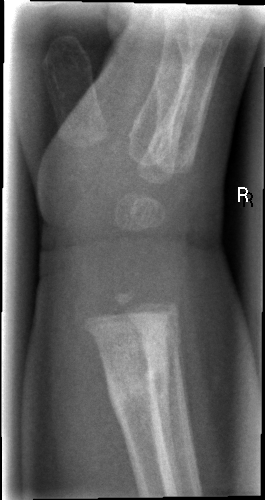

Lat view; right wrist plain film; female, 1.3 yo; index exam
FINDINGS: (boxes as x1,y1,x2,y2 (top-left / bottom-right, pixel units)) Fracture identified at <103,358>-<171,418>, <135,325>-<186,375>.